Rt plain radiograph of the wrist, lat projection, cast present. 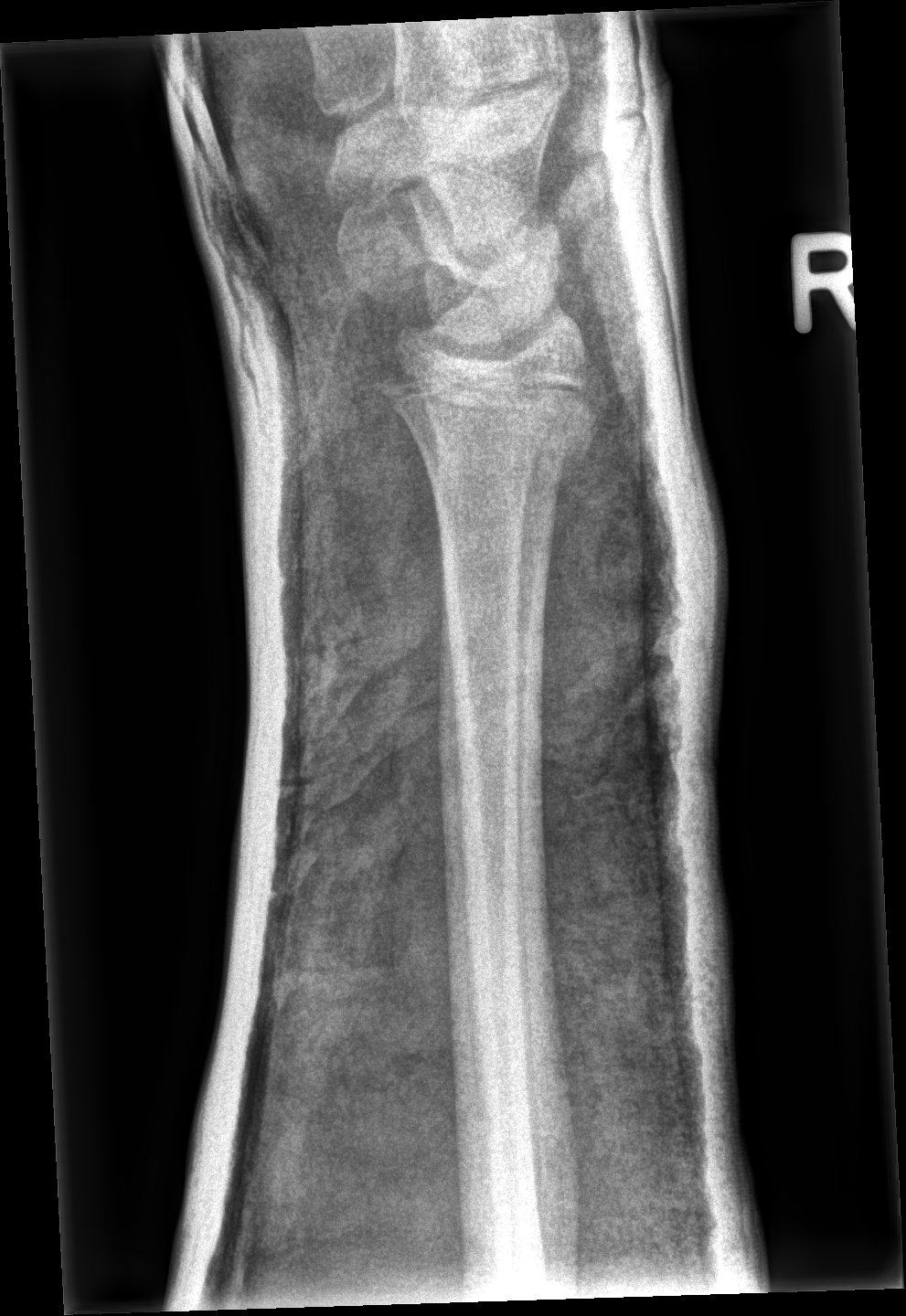 {
  "fracture": "(368, 356, 605, 475)"
}